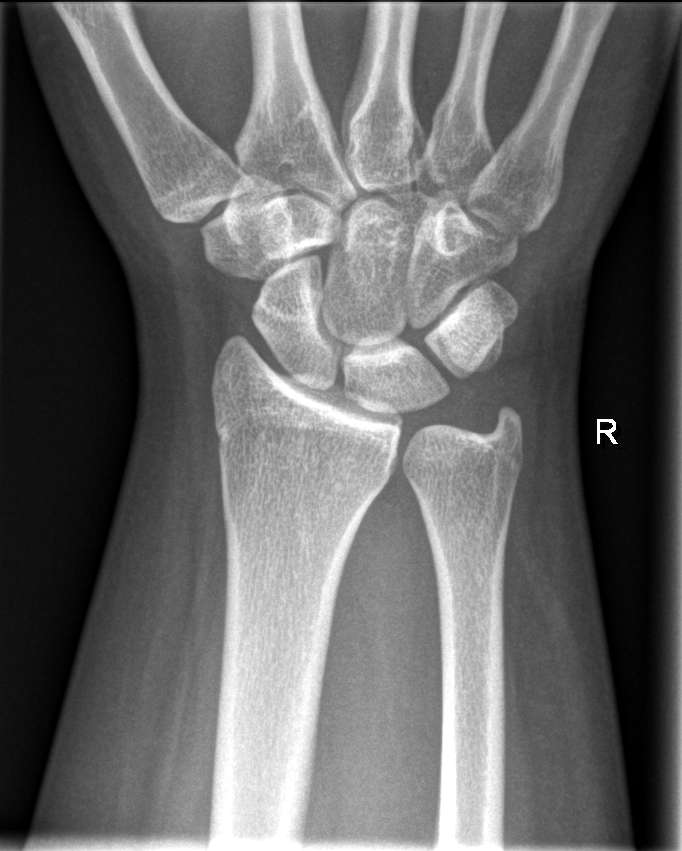

PA/AP; Rt plain radiograph of the wrist; image size 682x851 —
fracture = none labeled